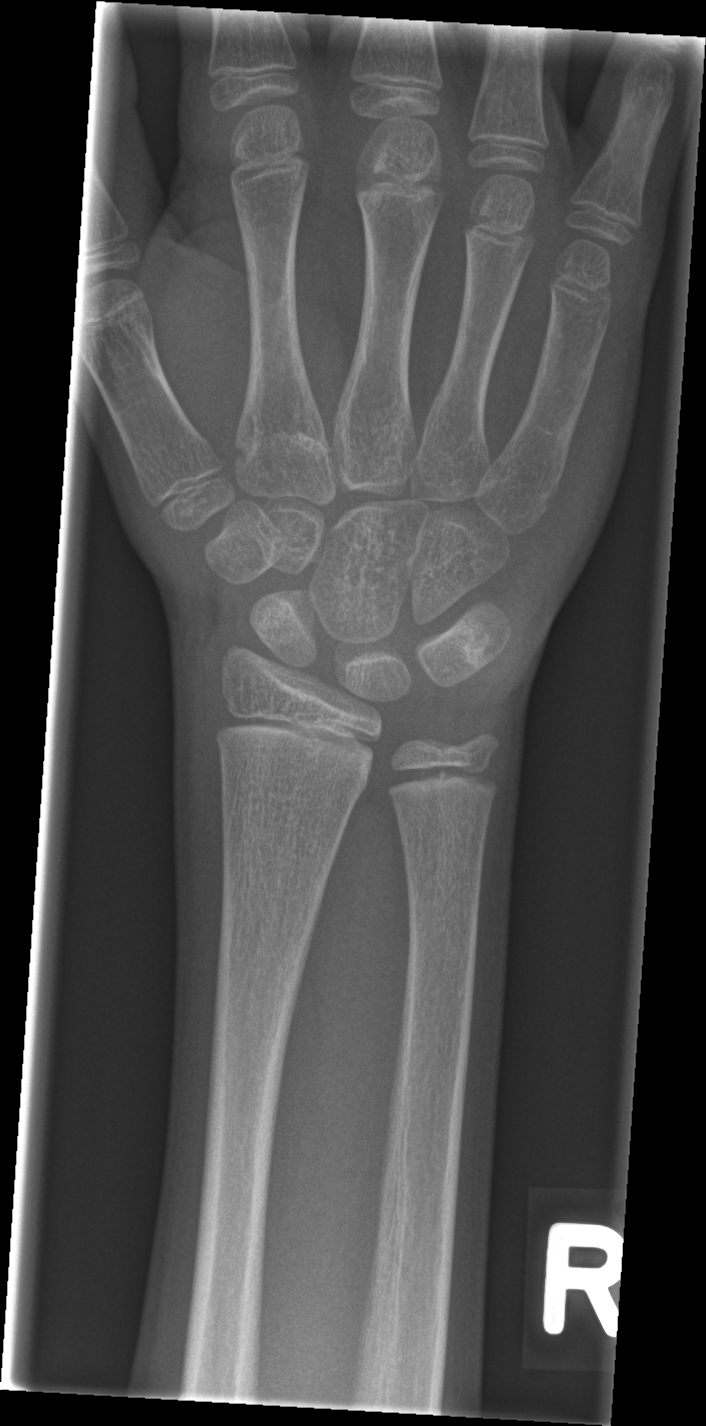
Rt wrist radiograph; PA projection; initial study —
- Fx: none.